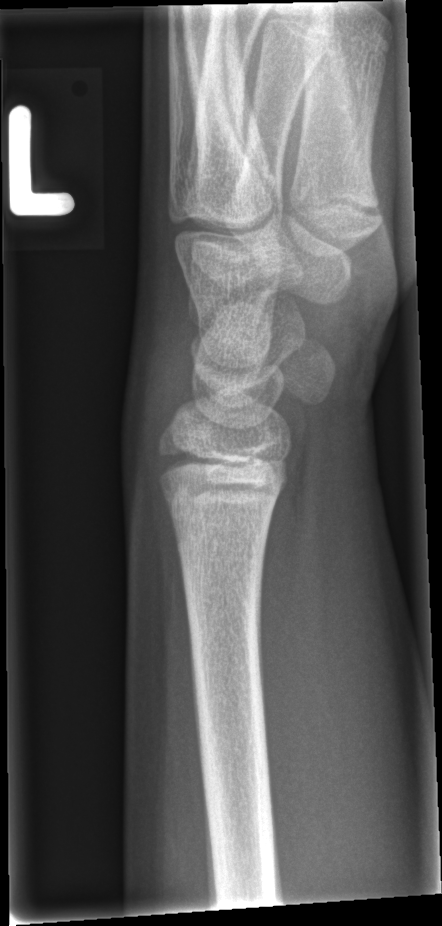 Lateral projection · L wrist plain film · 9.4-year-old female:
Fx: none labeled